Lt wrist plain film; PA view; girl, 5 yo; 463 x 694 px: 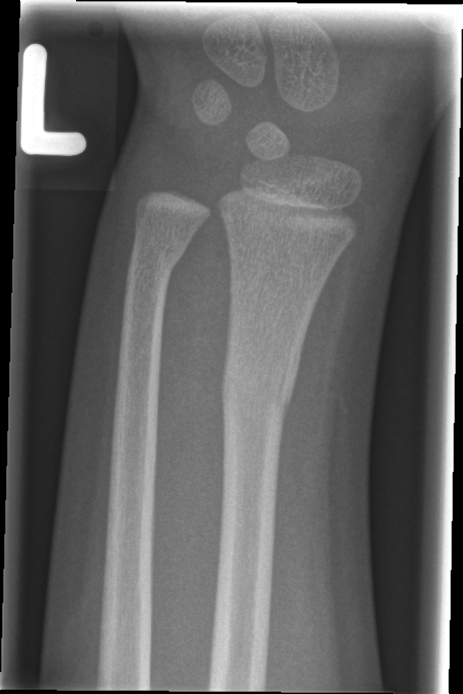 AO/OTA classification: 23r-M/3.1; 23u-M/2.1.
Fracture: bbox(218, 348, 301, 431); bbox(126, 228, 194, 282).